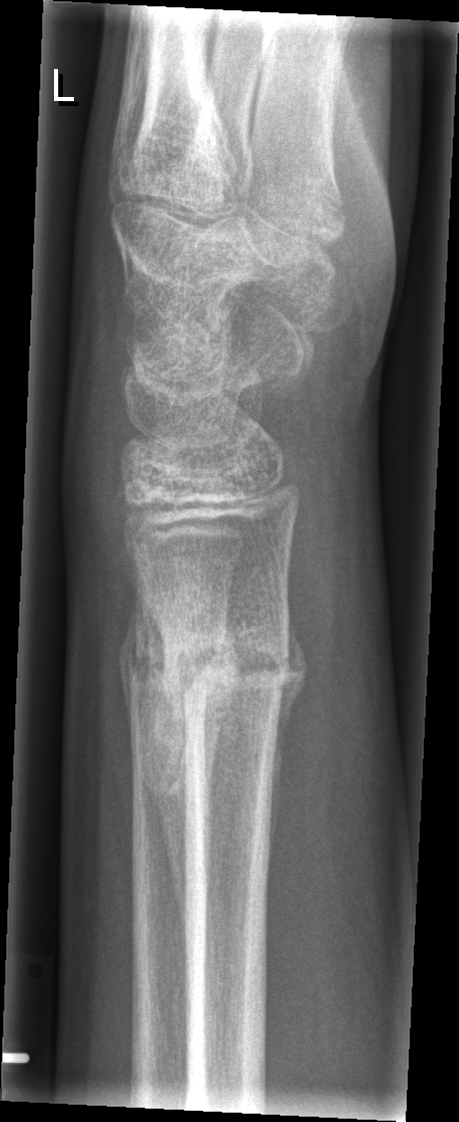 Lt wrist radiograph; lat; male, 12.9 yo; subsequent exam —
• Pixel coordinates, top-left origin, xyxy.
• Fx: bbox(132, 612, 298, 726).
• Periosteal thickening: bbox(115, 595, 190, 950); bbox(262, 592, 305, 890).
• Osteopenia.